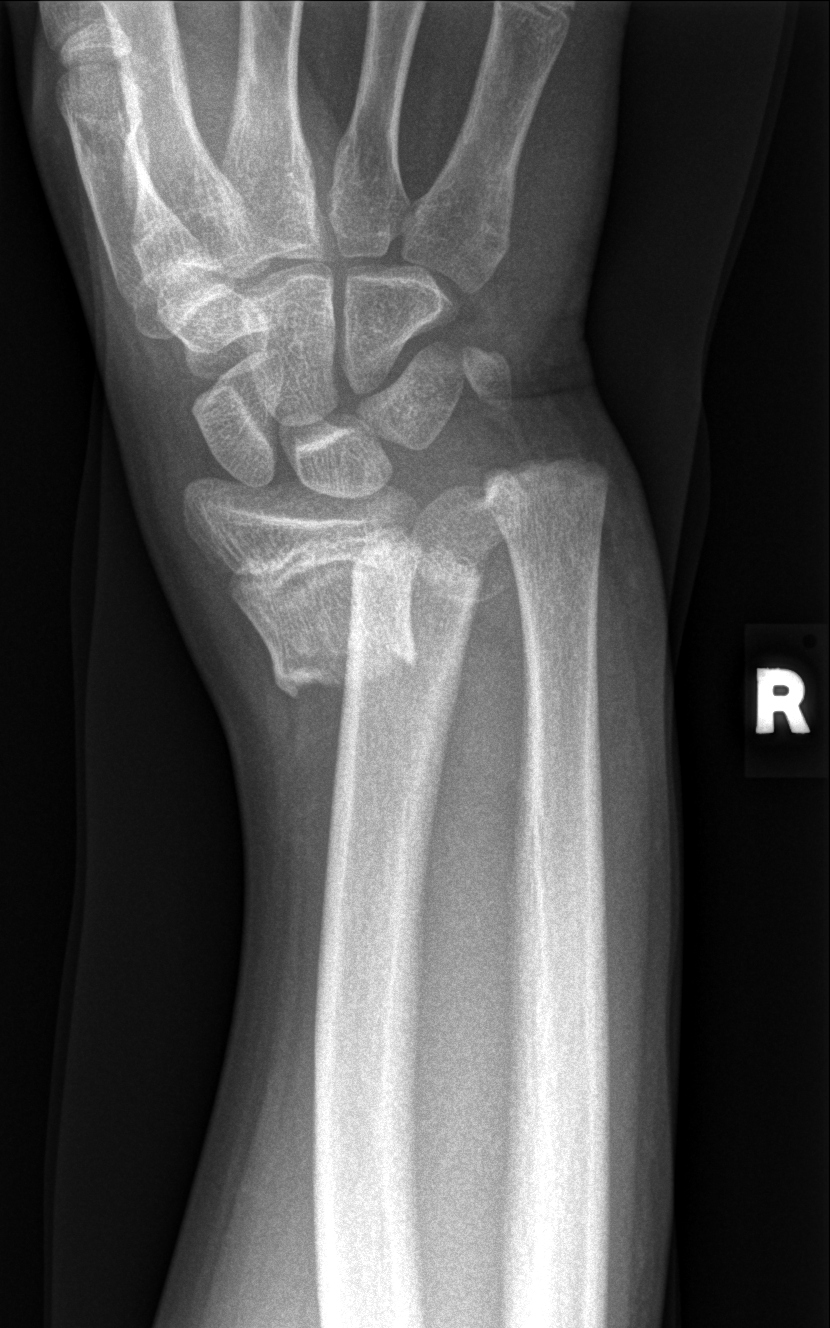 R wrist plain film; AP; age 13.1 y, boy; image 119.5 mm wide:
Two fractures at [x1=267, y1=520, x2=486, y2=703], [x1=408, y1=446, x2=614, y2=603]. AO/OTA classification: 23r-M/3.1; 23u-E/1.